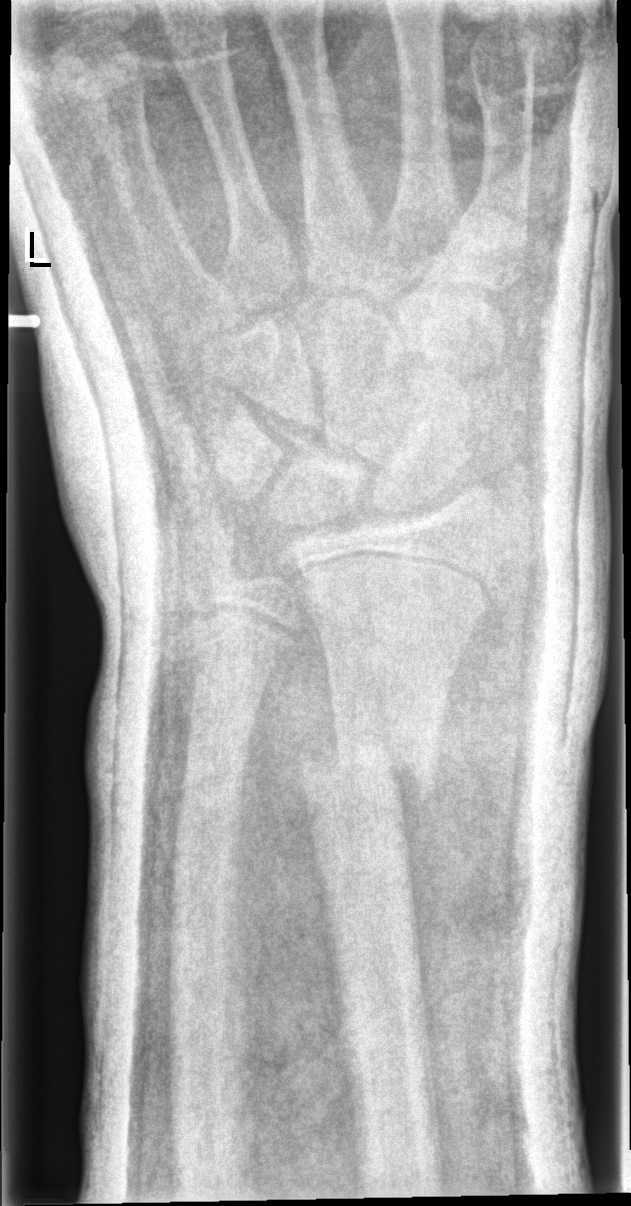

PA/AP projection, left wrist radiograph, 13.5y M, imaged through cast.
Findings: Fracture classified AO/OTA 23r-M/3.1. Fx: (296, 732, 443, 806).